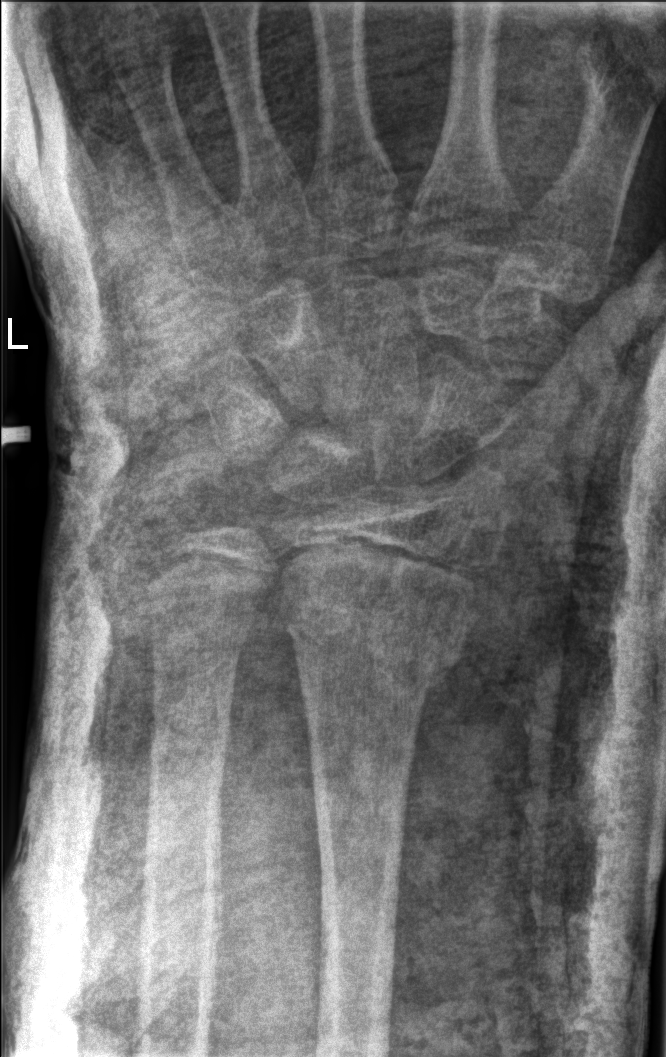
PA view · left wrist pediatric wrist radiograph · follow-up study · imaged through cast
Boxes as x1,y1,x2,y2 (top-left / bottom-right, pixel units). AO code 23r-M/3.1; 23u-M/2.1; 23u-E/7. Bone fracture: [277, 589, 476, 691].